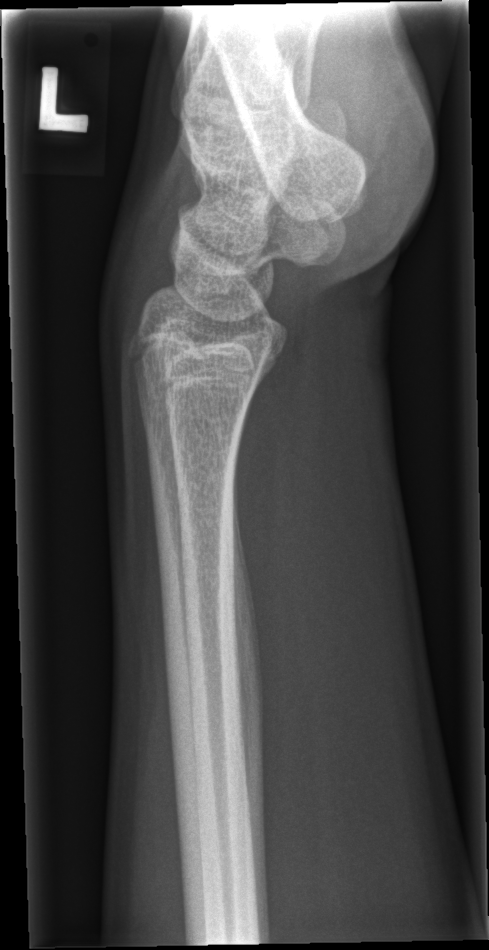
Lateral view; Lt wrist plain film; 14.2-year-old girl; image size 489x950.
No fracture labeled.